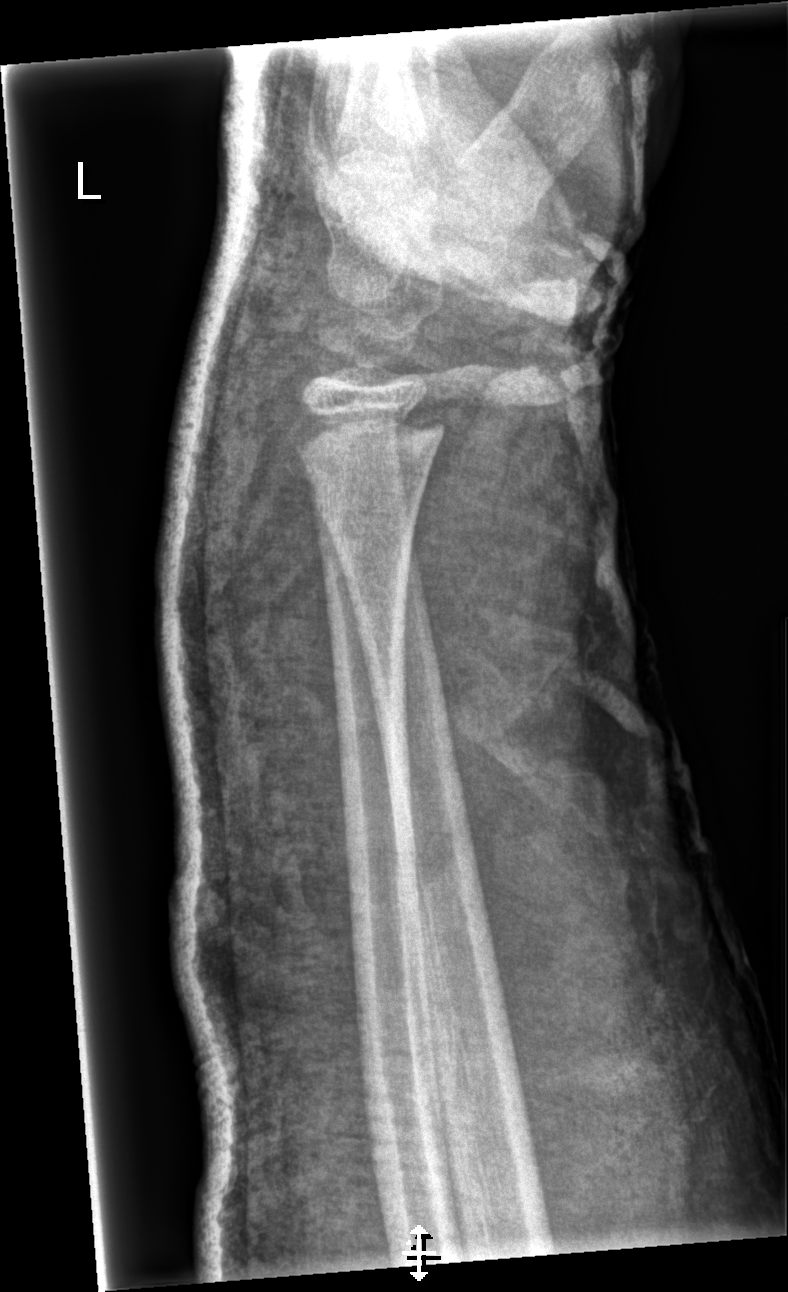

Lat view; left wrist pediatric wrist radiograph; in cast; 788 by 1292 pixels.
Bounding boxes in image-pixel xyxy.
One Fx at 275,404,447,486.
AO/OTA classification: 23r-E/2.1; 23u-M/2.1.